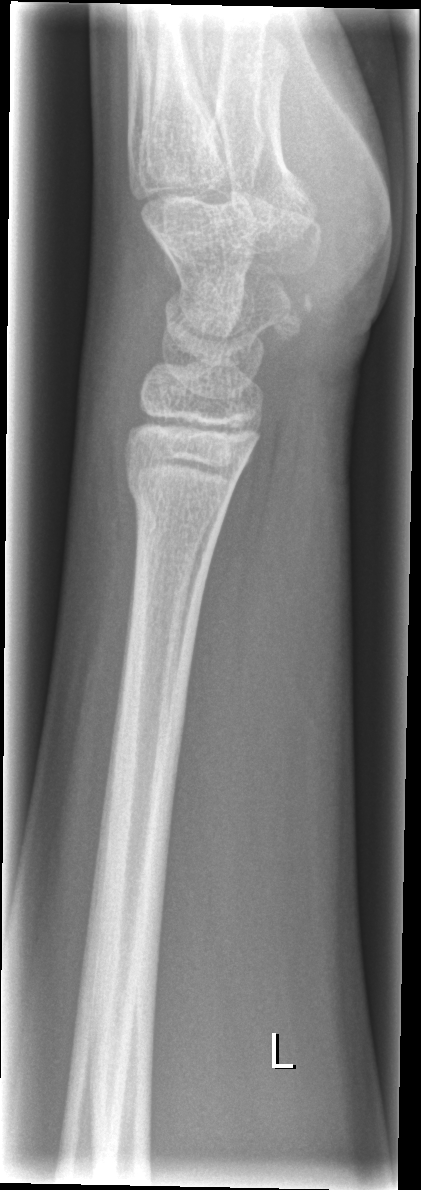

Lt pediatric wrist radiograph | lateral | 11.3y M | index exam
# pixel coordinates, top-left origin, xyxy
fracture: 1 @ <121,458>-<237,522>